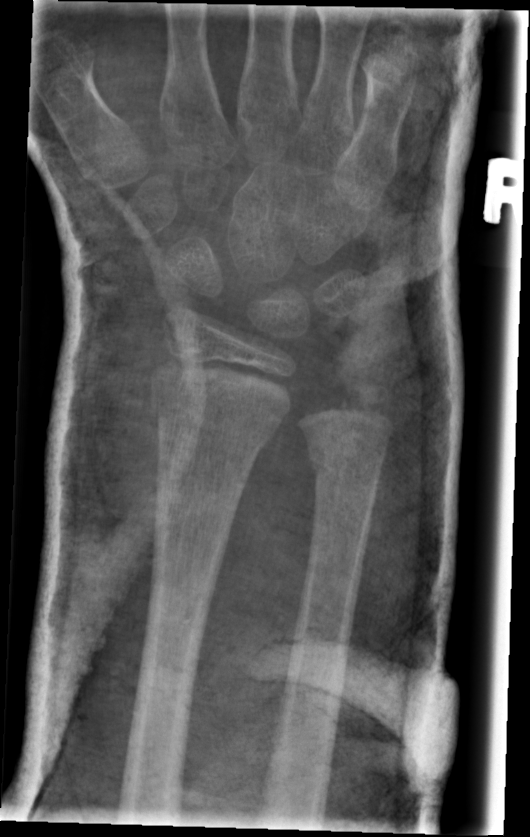
Frontal view | right wrist plain film | girl, 6.3 yo | cast present
Boxes as x1,y1,x2,y2 (top-left / bottom-right, pixel units). AO code 23r-E/2.1; 23u-M/2.1. Two Fx at <150,348>-<283,461>; <304,438>-<386,493>.